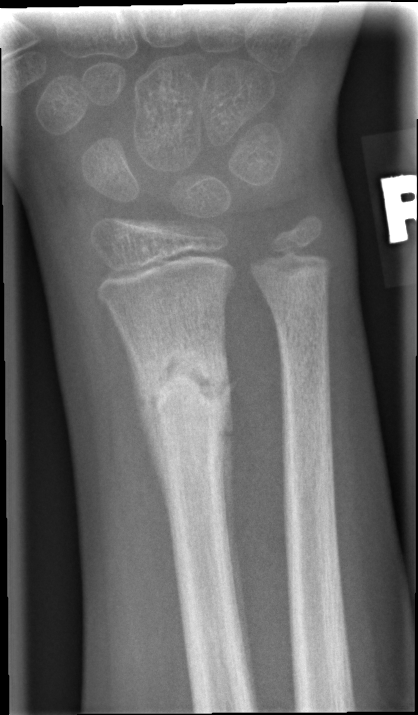 PA/AP | right wrist plain film.
Q: Any periosteal thickening?
A: Periosteal new bone identified at 216,386,257,707
Q: Bone density?
A: Decreased bone density (osteopenia)
Q: Any fracture seen?
A: Fx identified at 123,342,236,425
Q: What is the AO/OTA classification?
A: AO code 23r-M/3.1